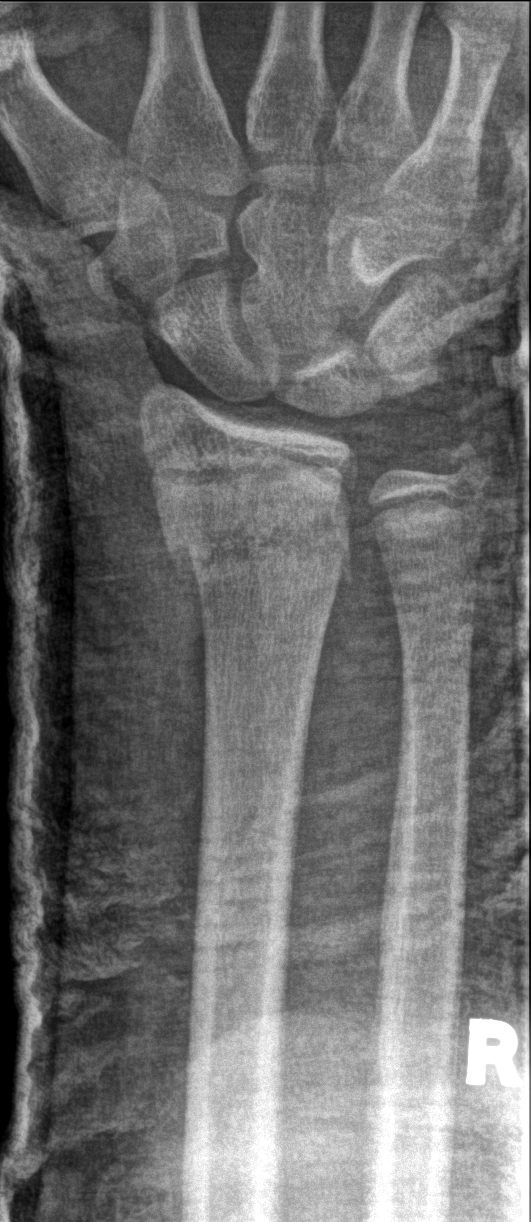 Right wrist plain film, AP, age 14 y, boy, follow-up, 531 by 1222 pixels
FINDINGS: (coordinates are [x1, y1, x2, y2] in image pixels) Fracture: bbox(161, 493, 362, 596), bbox(436, 432, 497, 495). Fracture classified AO/OTA 23r-M/3.1; 23u-E/7.